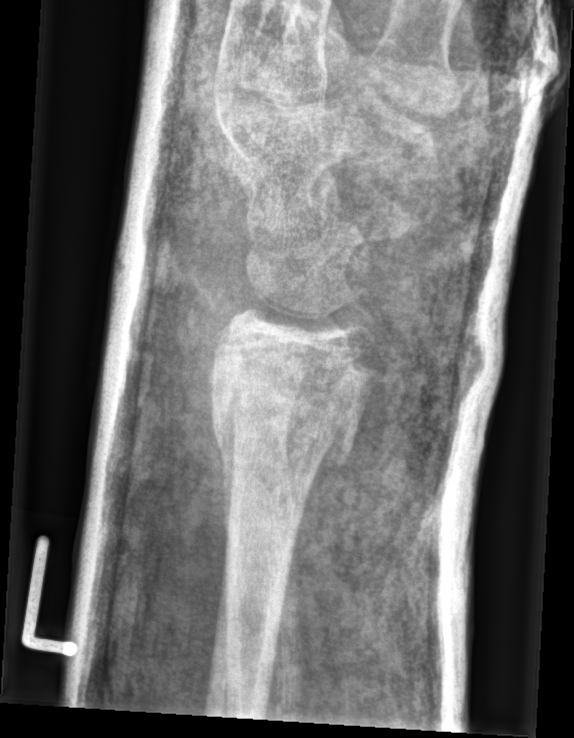 L pediatric wrist radiograph | lat | 14.6y M | follow-up study.
AO classification: 23r-E/2.1; 23u-E/7
Fx: 1 @ (203, 350, 370, 476)